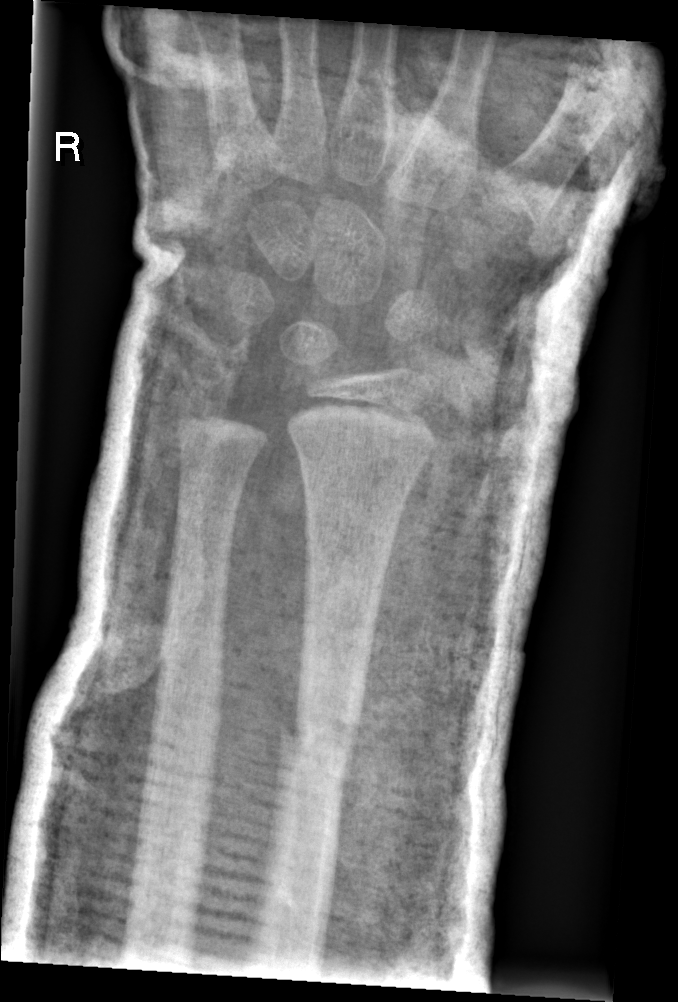 AP view · Rt wrist radiograph · age 6 y, boy · cast present.
Findings: (boxes as x1,y1,x2,y2 (top-left / bottom-right, pixel units)) Fracture classified AO/OTA 22r-D/4.1. Fracture identified at 275,699,364,771.